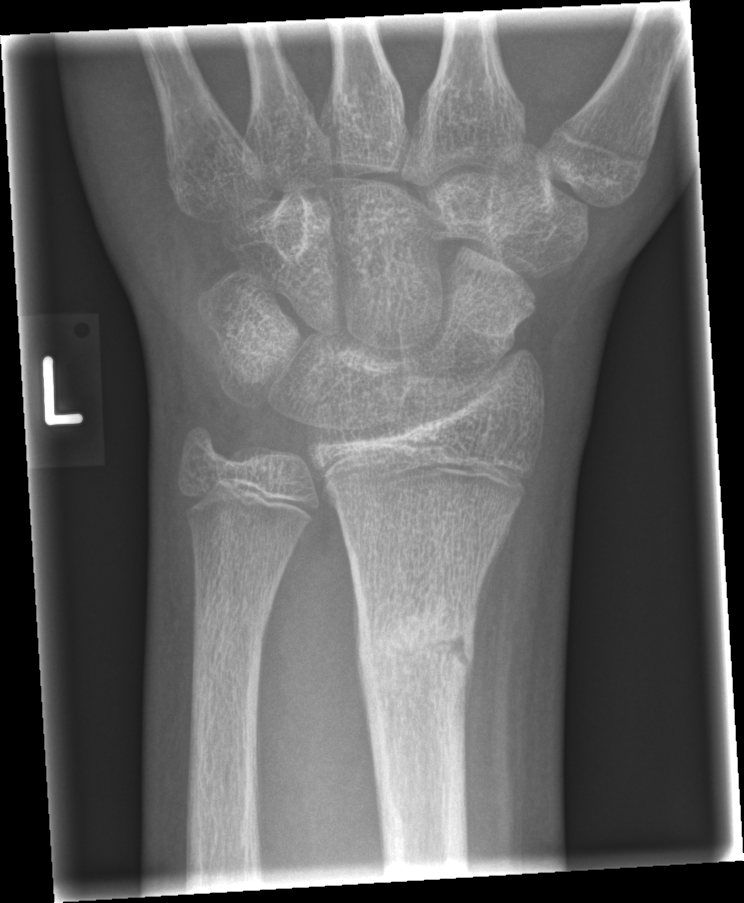

L wrist radiograph; PA; 14.1y M; Siemens.
* Osteopenia.
* Bone fracture: <354,597>-<477,697>; <188,587>-<276,655>.